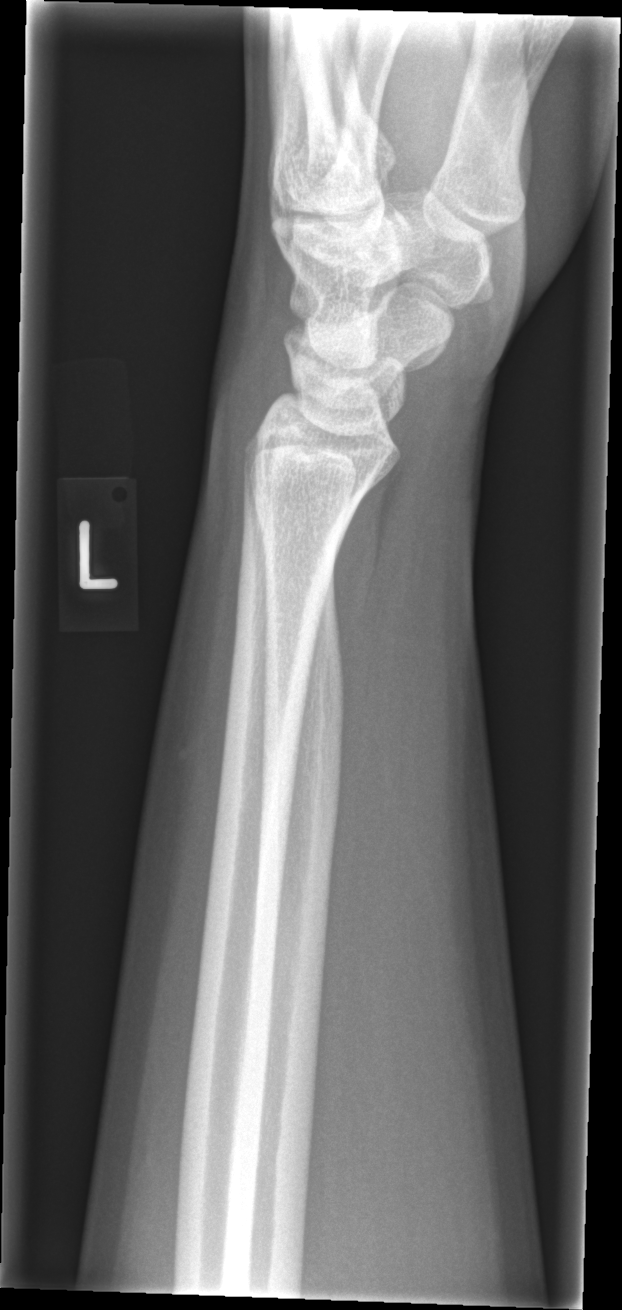
Lateral | L wrist plain film:
- Fracture: none labeled.